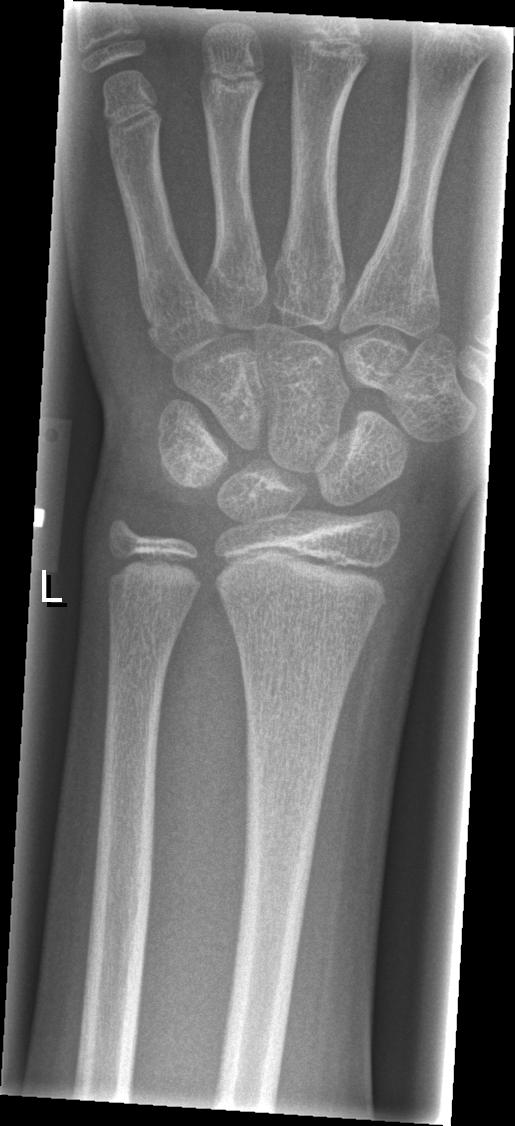 Left wrist XR; frontal view; 9.8-year-old female; 74.2 mm image width
Fx = none labeled